L pediatric wrist radiograph; lat:
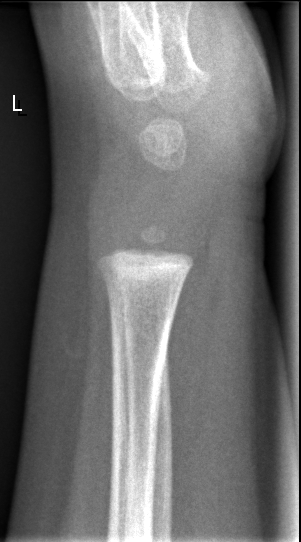

fracture: none labeled